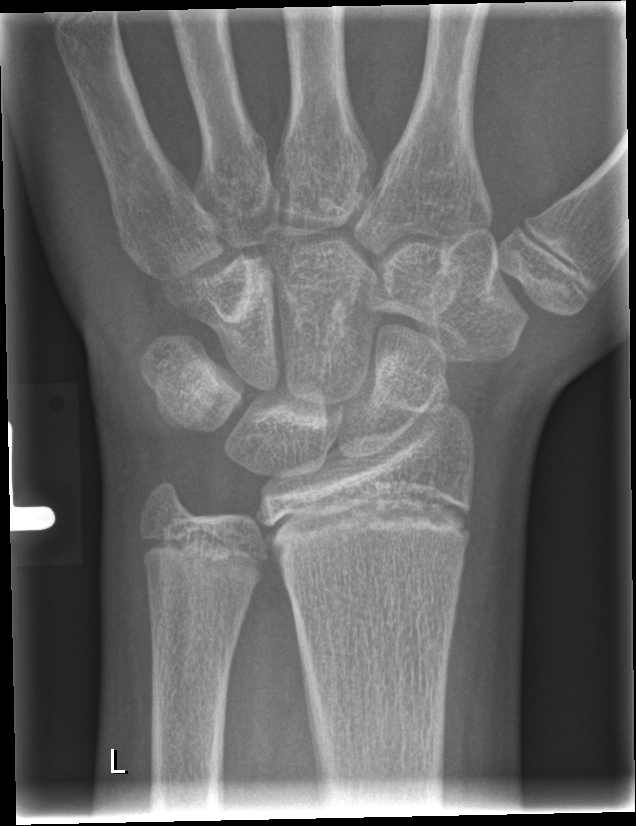 Left plain radiograph of the wrist; frontal view; presentation radiograph —
Findings: No fracture bounding box.